PA/AP projection, left wrist XR, 13.1y M, image 89.0 mm wide —
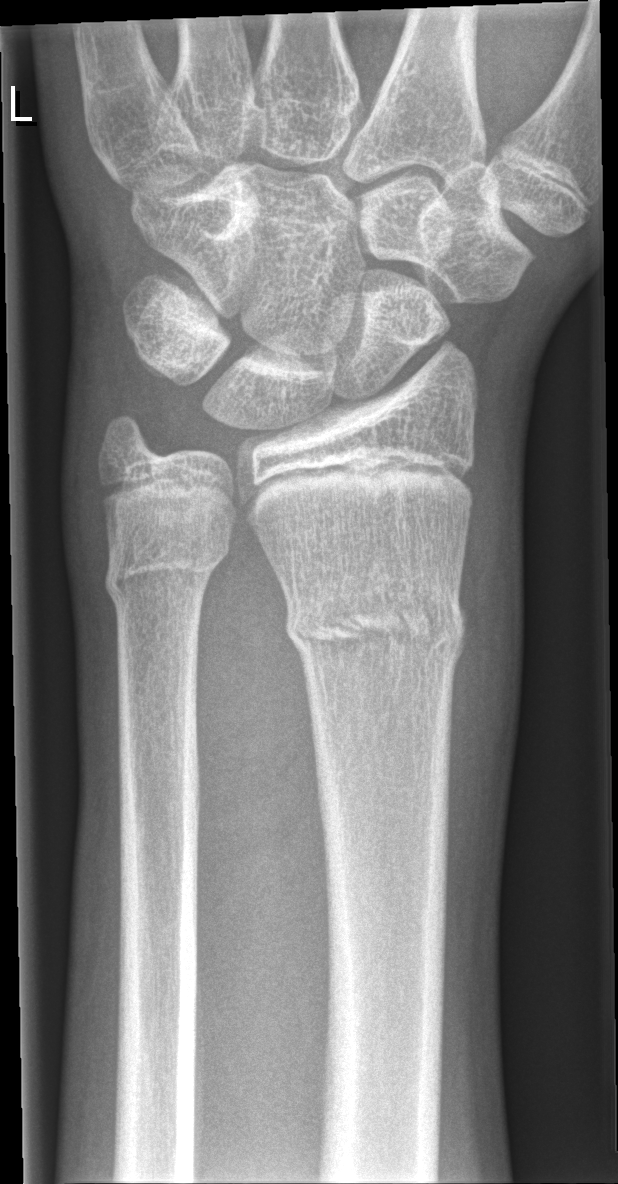 Findings: Three bone fractures at (left=281, top=564, right=471, bottom=674), (left=102, top=528, right=235, bottom=610), (left=91, top=401, right=160, bottom=464). Soft-tissue finding — (left=436, top=401, right=534, bottom=944). AO code 23r-M/3.1; 23u-M/2.1; 23u-E/7.